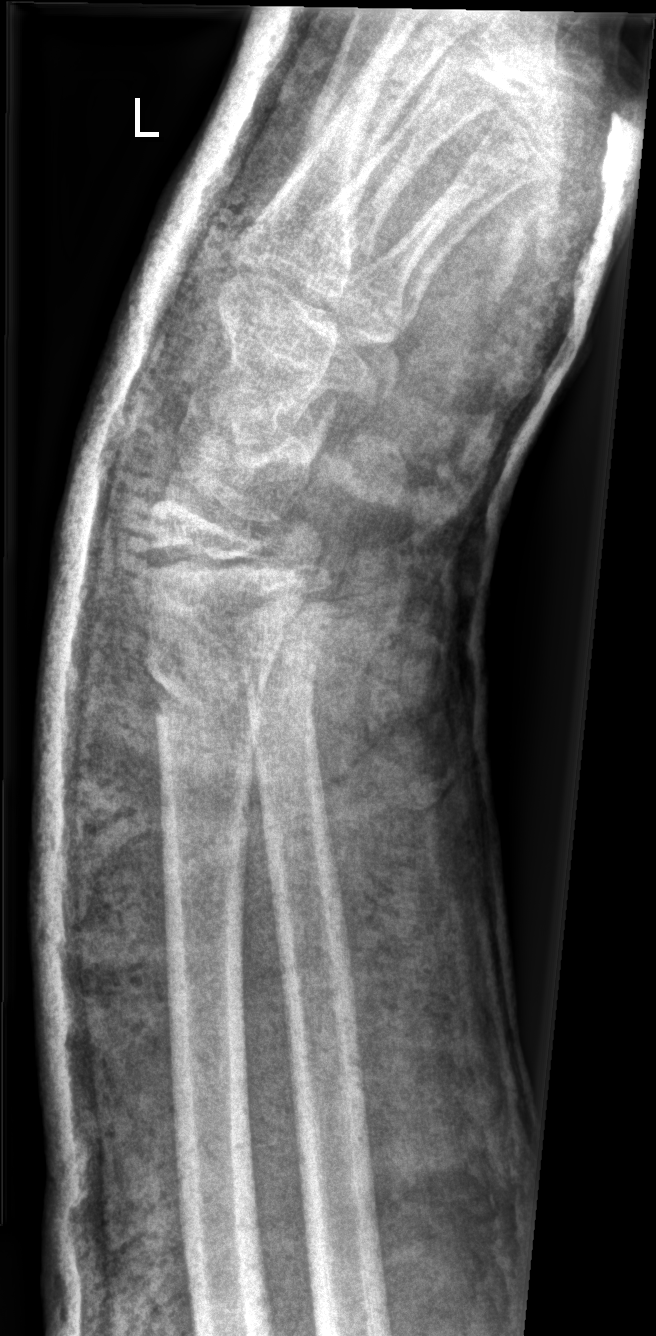
Lat view; left wrist XR; male, 11.9 yo; cast present; 656 by 1336 pixels —
{"fracture": "141,641,268,746", "ao": "23r-M/3.1; 23u-E/7"}